R wrist plain film, AP projection, pediatric patient (female, age 6.3), follow-up study, image width 101.8 mm: 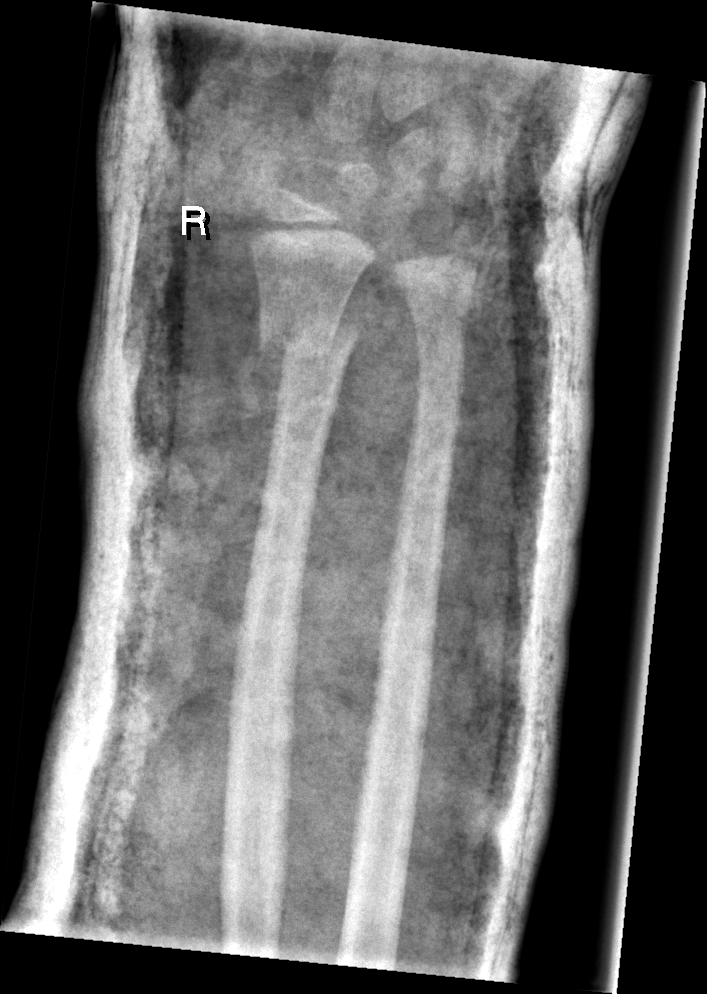 Findings: Bone fracture: 255,311,366,369.